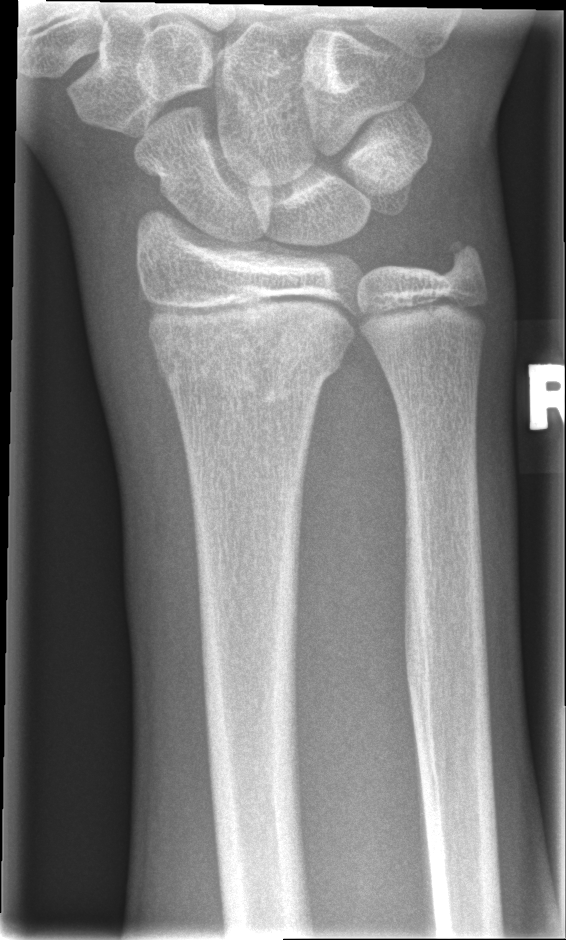
Rt plain radiograph of the wrist; PA projection; 13.4-year-old boy; index exam; Siemens —
AO code 23r-E/2.1; 23u-E/7. Bone fracture: [x1=147, y1=303, x2=354, y2=407]; [x1=433, y1=231, x2=492, y2=290].